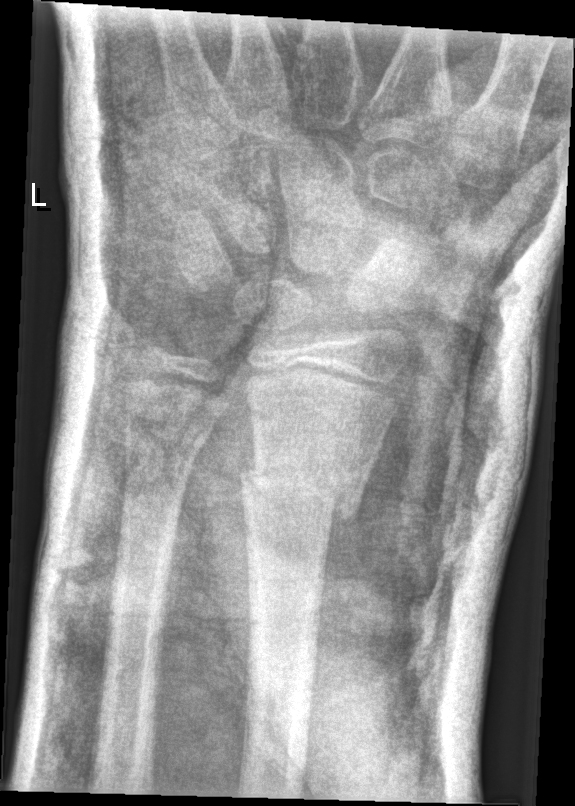
L wrist X-ray, AP, cast in situ:
Bone fracture: (left=235, top=450, right=368, bottom=529)